Lt wrist radiograph · lat view · index exam:

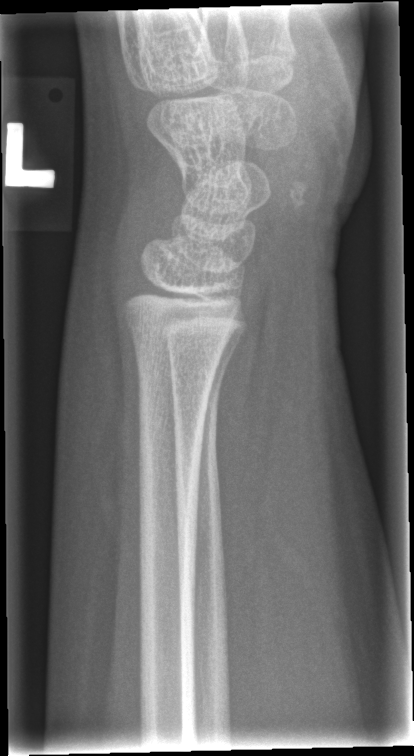

Q: Is there a fracture?
A: Fx: none